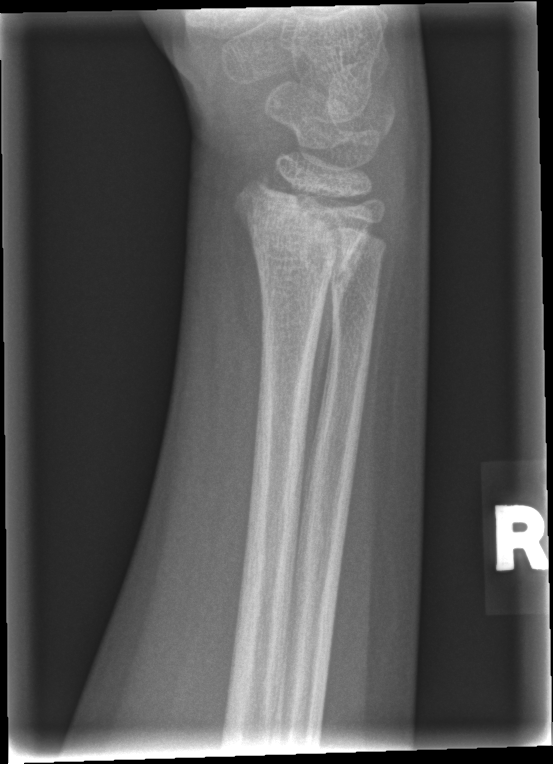 Rt wrist plain film; lateral projection; 7.6-year-old girl
periostealreaction: 1 @ (left=307, top=225, right=376, bottom=435)
ao: 23r-E/2.1
fracture: 1 @ (left=227, top=176, right=375, bottom=291)